Lateral | R wrist X-ray | age 8.2 y, female —

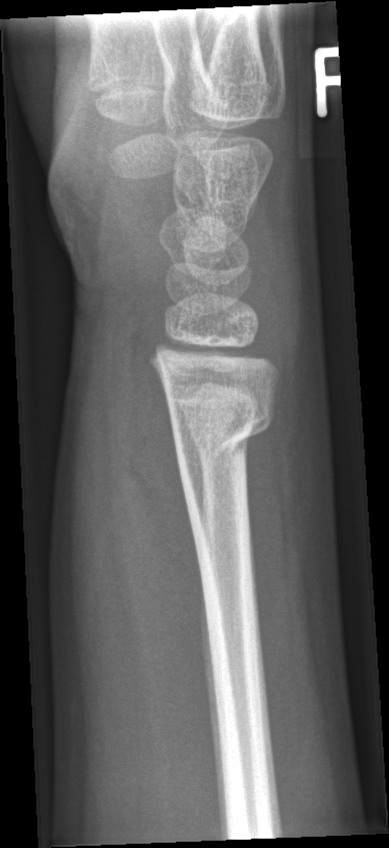 Bone fracture identified at bbox(166, 397, 279, 467).
Pronator sign: bbox(121, 310, 205, 615).
AO code 23r-M/2.1.